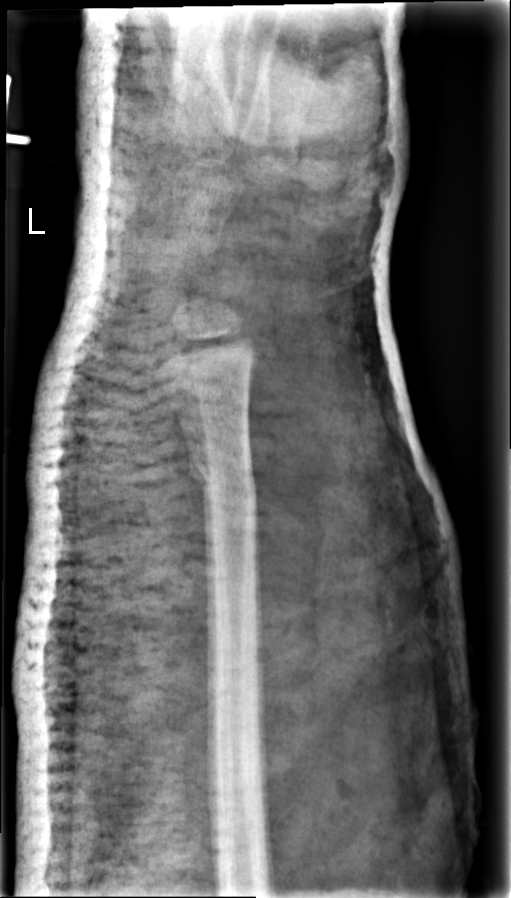

Lat projection; left wrist XR; pediatric patient (female, age 4.7); cast present:
(boxes as x1,y1,x2,y2 (top-left / bottom-right, pixel units))
bone fracture: 1 @ (183, 447, 258, 500)